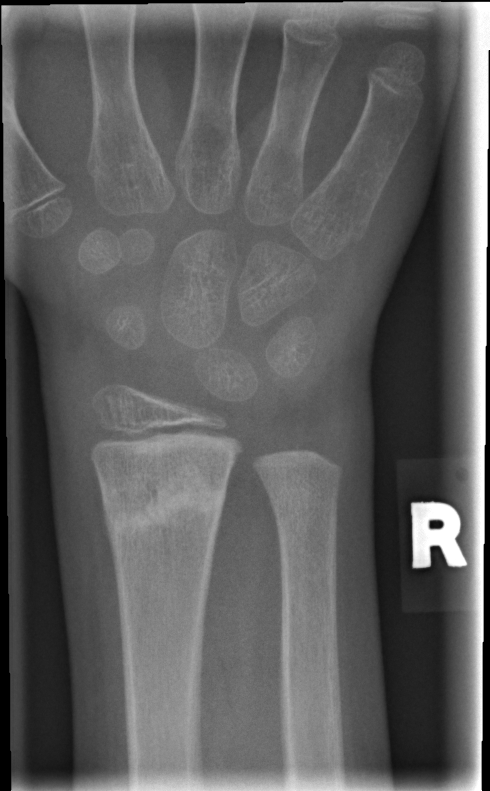
AP view · Rt pediatric wrist radiograph · 490 by 791 pixels.
Boxes as x1,y1,x2,y2 (top-left / bottom-right, pixel units).
Fx — [x1=97, y1=459, x2=232, y2=548].
Osteopenia.
AO/OTA classification: 23r-M/2.1.